AP projection, left pediatric wrist radiograph, 6.5y M — 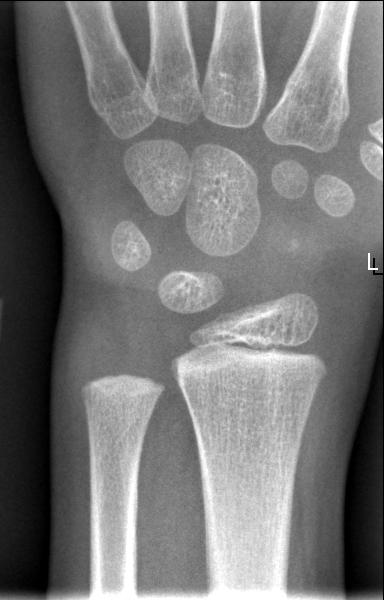
Bone fracture = none labeled